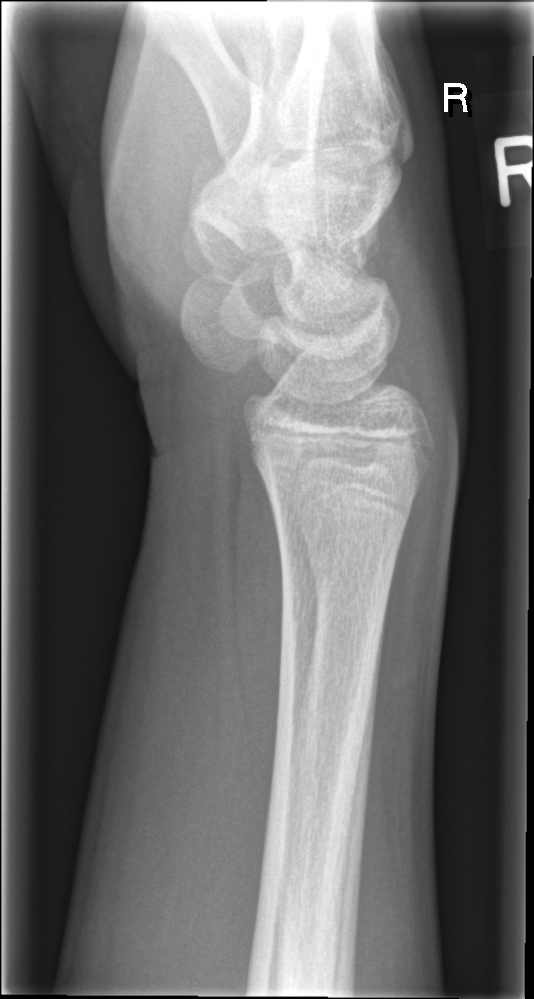 Lateral view, Rt plain radiograph of the wrist, male, 16.5 yo.
fracture: none labeled